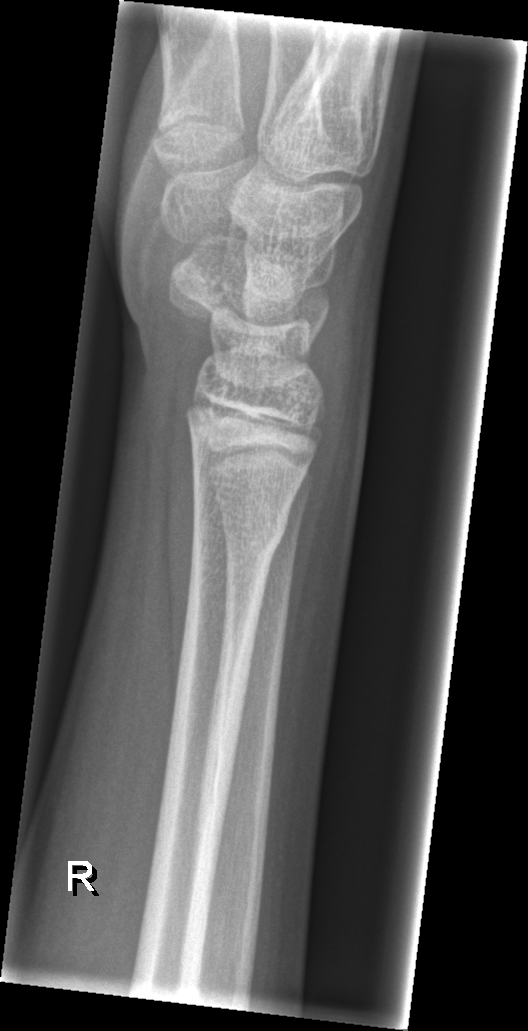

Rt wrist plain film, lat view, image 76.0 mm wide, 528 by 1031 pixels.
AO classification: 23r-M/2.1
Fracture: 1 @ (left=188, top=493, right=294, bottom=559)